Lateral | Lt wrist X-ray | subsequent exam | 452 by 796 pixels:

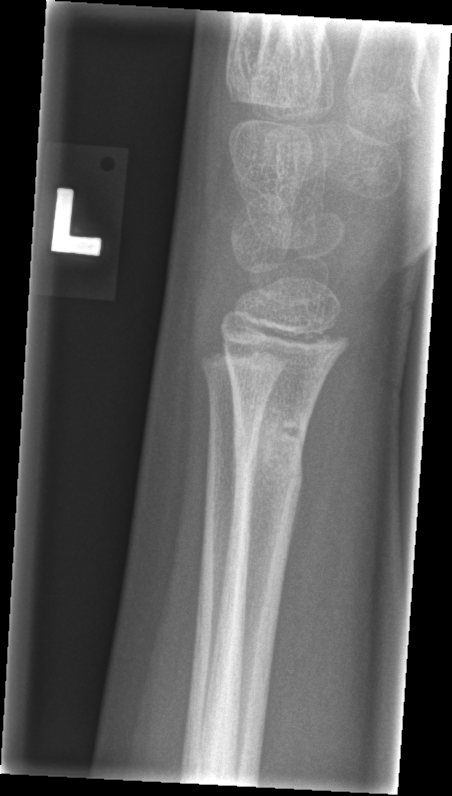
(bounding boxes in image-pixel xyxy)
Bone fracture: 1 @ 229 401 312 519
Osteopenia: present
AO code: 23r-M/3.1